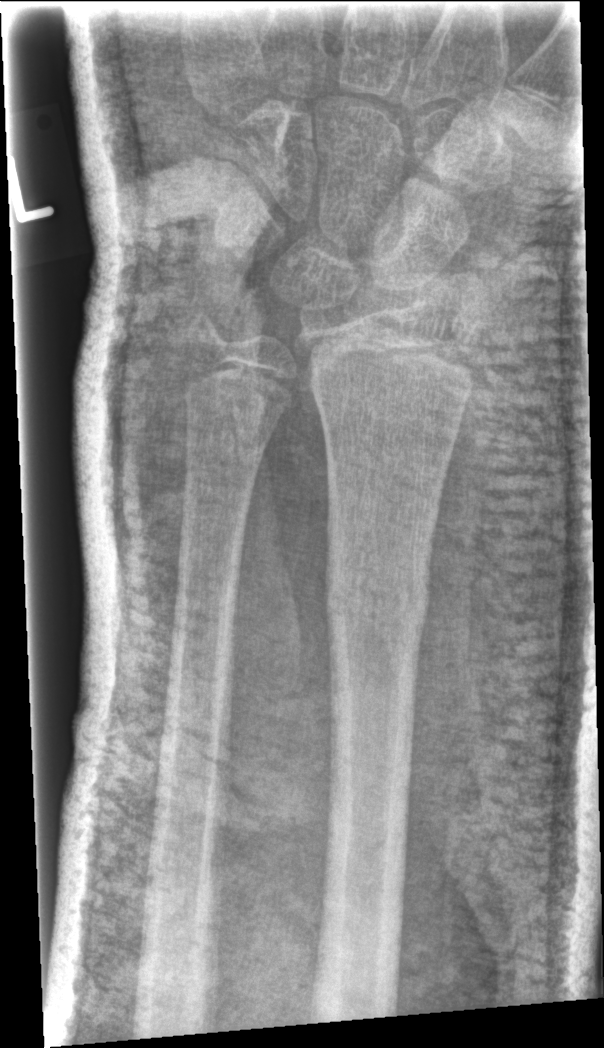

PA/AP; left wrist pediatric wrist radiograph; 11.3-year-old male; acquired on Siemens:
FINDINGS — Fracture: (320, 545, 438, 658).